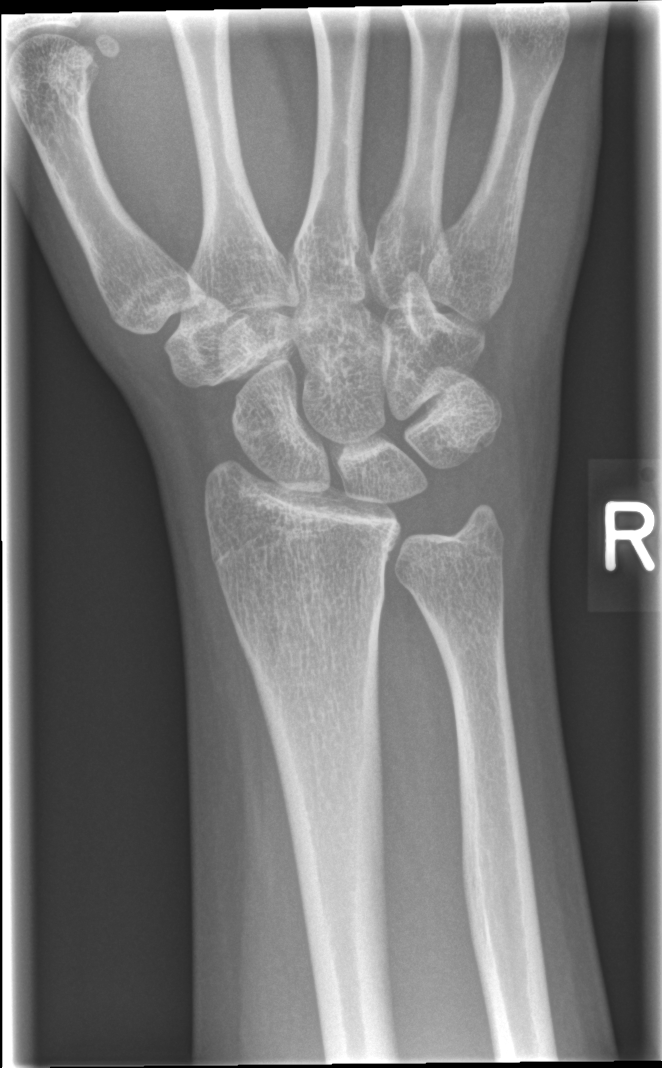
Right wrist radiograph · PA/AP view · image size 662x1068:
No Fx annotated.